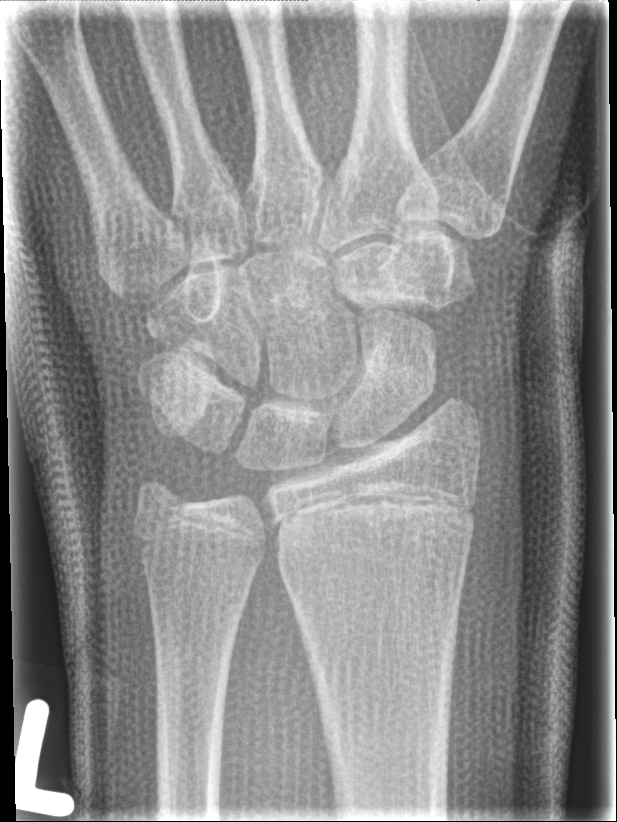
Left wrist XR | posteroanterior | subsequent exam | imaged through cast | 617 x 822 px —
One bone fracture at (265, 486, 477, 568). Fracture classified AO/OTA 23r-M/2.1.